Lateral view | right wrist plain film | boy, 9.7 yo | presentation radiograph | detector: Siemens.

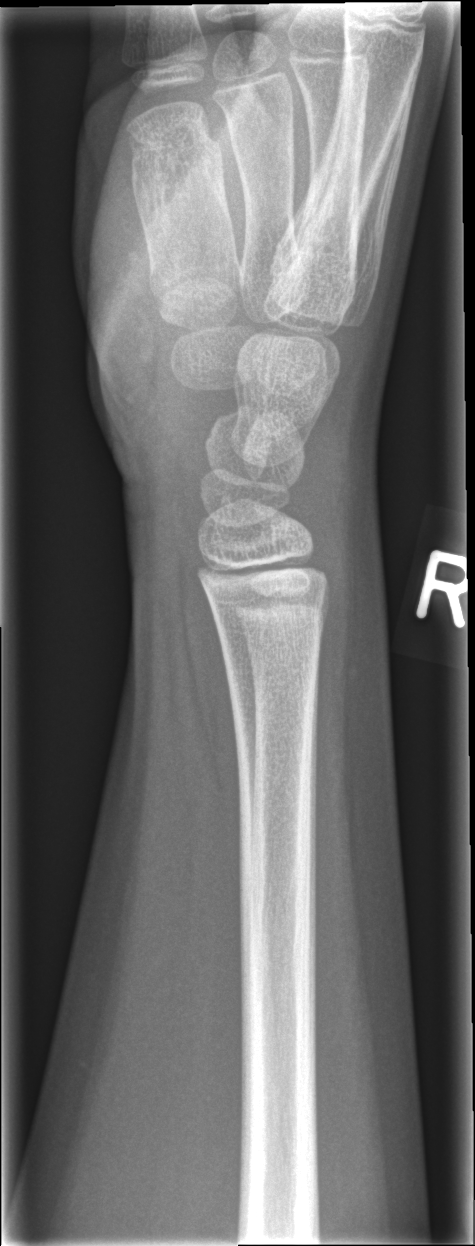 Fracture = none labeled